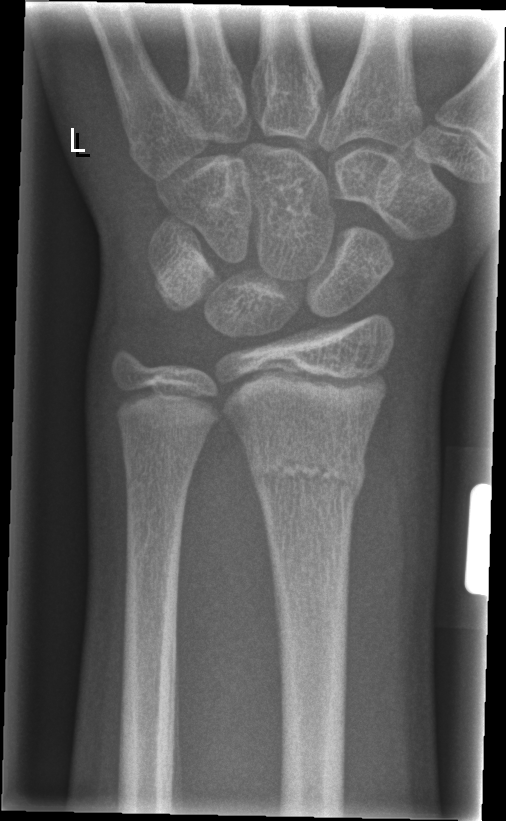

L wrist plain film; AP view; 506x821 —
# pixel coordinates, top-left origin, xyxy
fracture: 1 @ [x1=245, y1=445, x2=367, y2=503]
ao: 23r-M/3.1